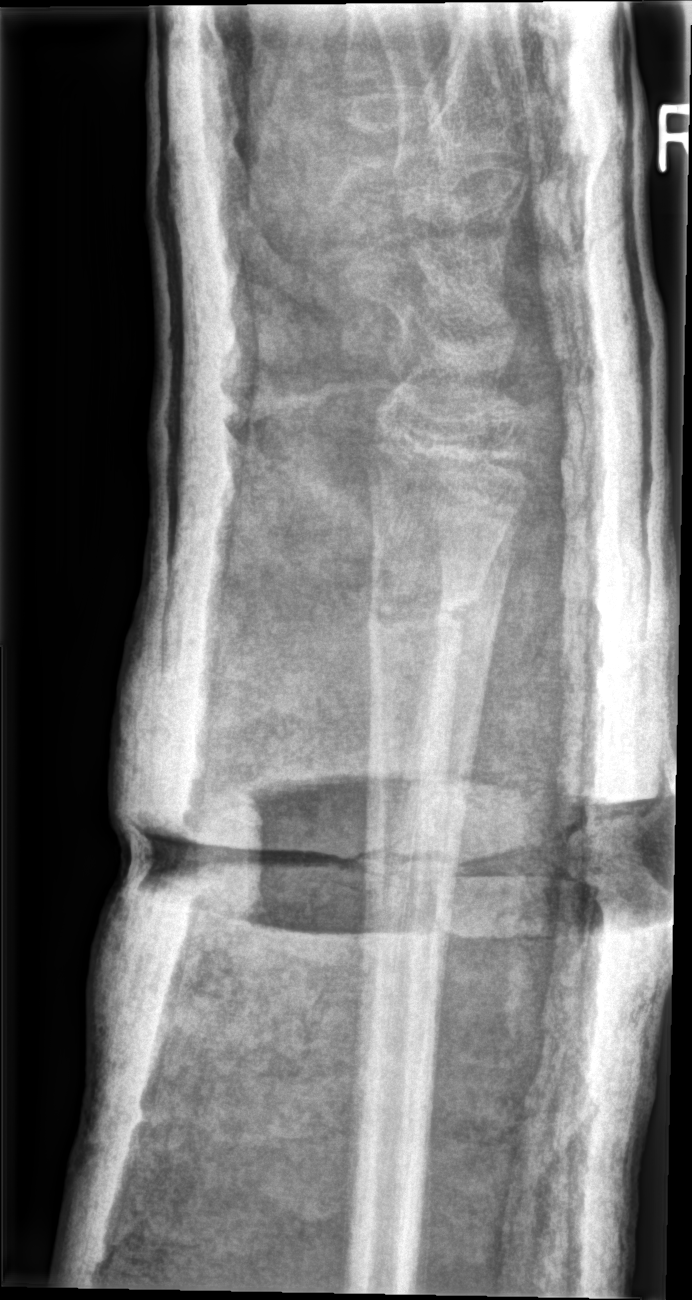 R wrist radiograph | lat | 15.4-year-old male | subsequent exam | cast in situ | acquired on Siemens | 692 by 1300 pixels —
FINDINGS — Fracture: <365,573>-<483,639>.